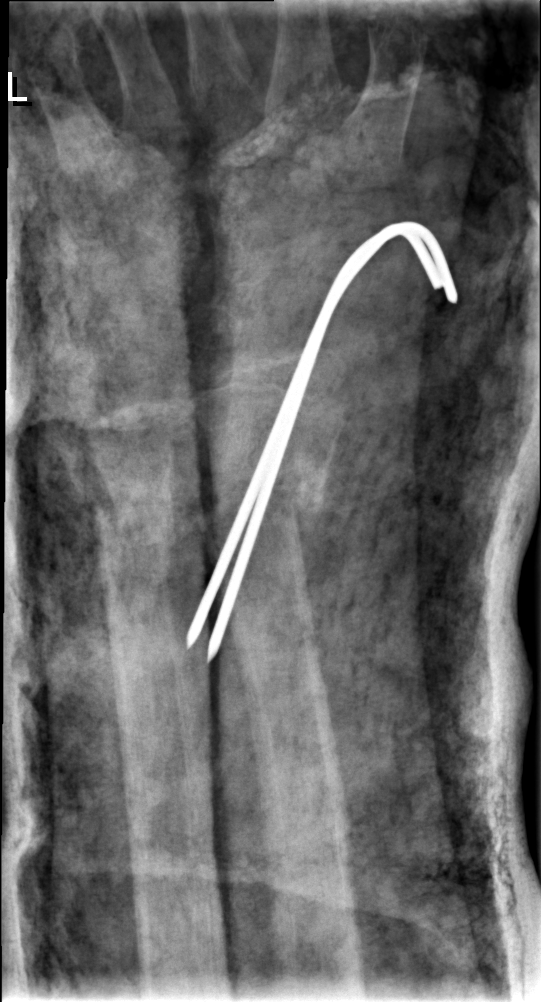 PA view; Lt wrist X-ray; cast in situ —
* Metal identified at <188,223>-<457,663>.
* AO code 23-M/3.1.
* Fractures — <205,460>-<327,543>; <91,489>-<206,542>.